Lat projection | left wrist radiograph | cast present | detector: Siemens | image width 85.4 mm:
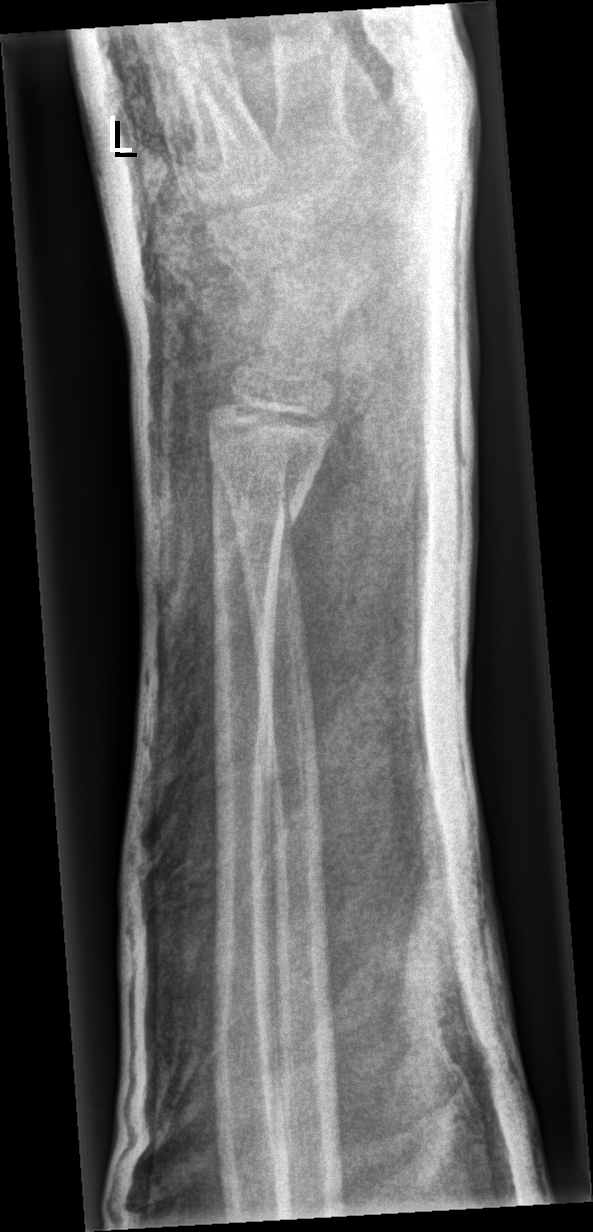

Boxes as x1,y1,x2,y2 (top-left / bottom-right, pixel units).
Fx identified at bbox(207, 472, 309, 546).